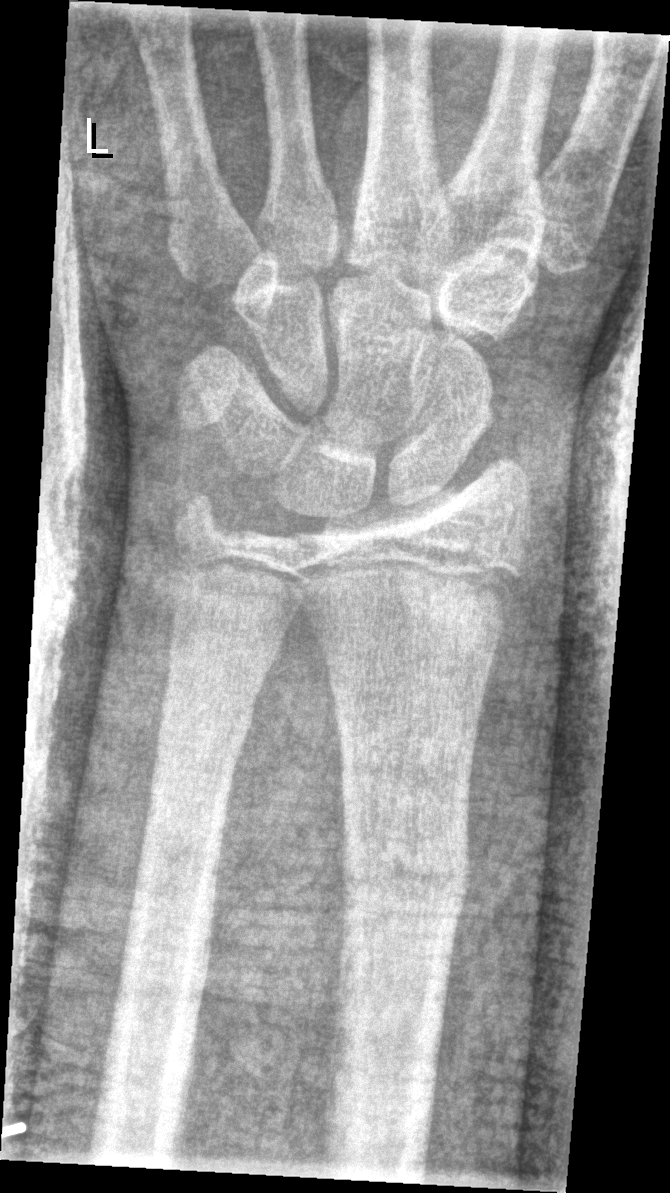
PA projection | Lt plain radiograph of the wrist | follow-up study | imaged through cast | detector: Siemens | 96.5 mm image width
• Boxes as x1,y1,x2,y2 (top-left / bottom-right, pixel units).
• Fracture identified at 338,828,473,926
  152,685,260,758.